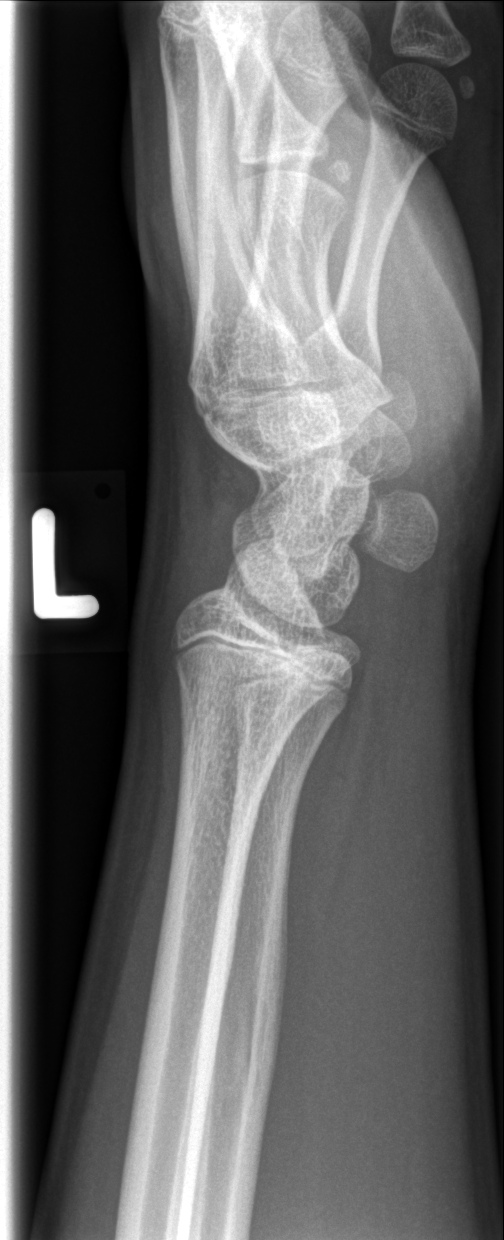

L wrist radiograph; lat projection; boy, 16.5 yo:
FINDINGS — No fracture bounding box.